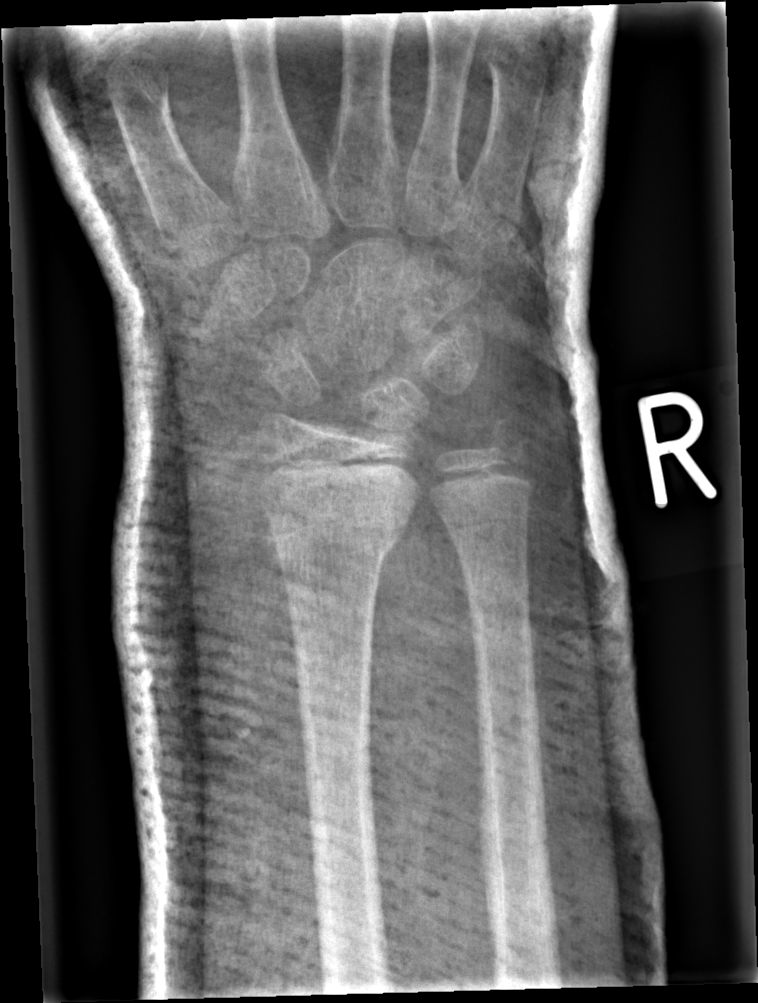 Right wrist X-ray, PA/AP view, 7.6y F
• Coordinates are [x1, y1, x2, y2] in image pixels.
• AO/OTA classification: 23r-M/3.1; 23u-E/7.
• Fx identified at (263, 496, 411, 566) (482, 406, 542, 470).